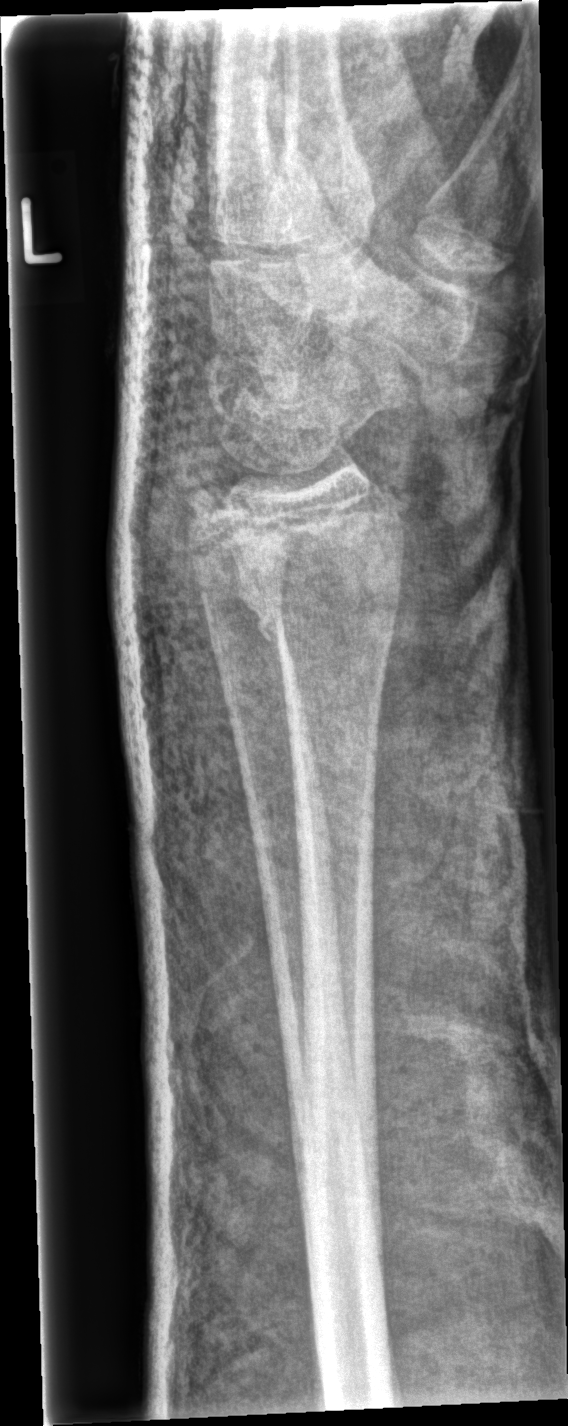
Left wrist radiograph, lateral view, 10.9-year-old female, cast present, 568x1426
Fx identified at [x1=198, y1=509, x2=410, y2=655].